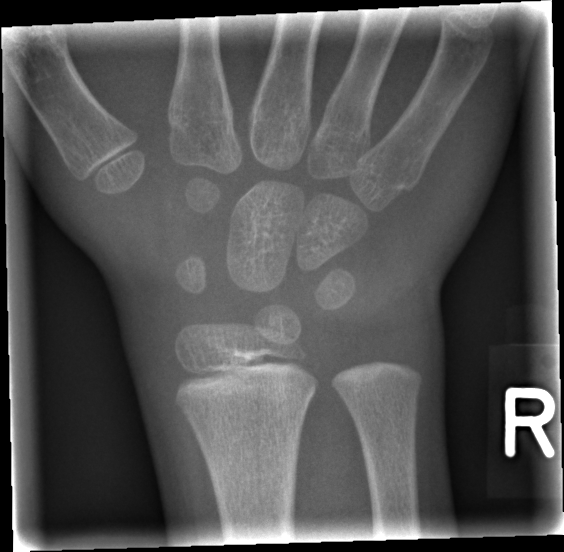

Right wrist radiograph, AP projection, 7.9-year-old boy, image size 564x552.
Q: Any fracture seen?
A: Fracture present, though not clearly seen in this view
Q: AO code?
A: AO/OTA classification: 23r-M/2.1